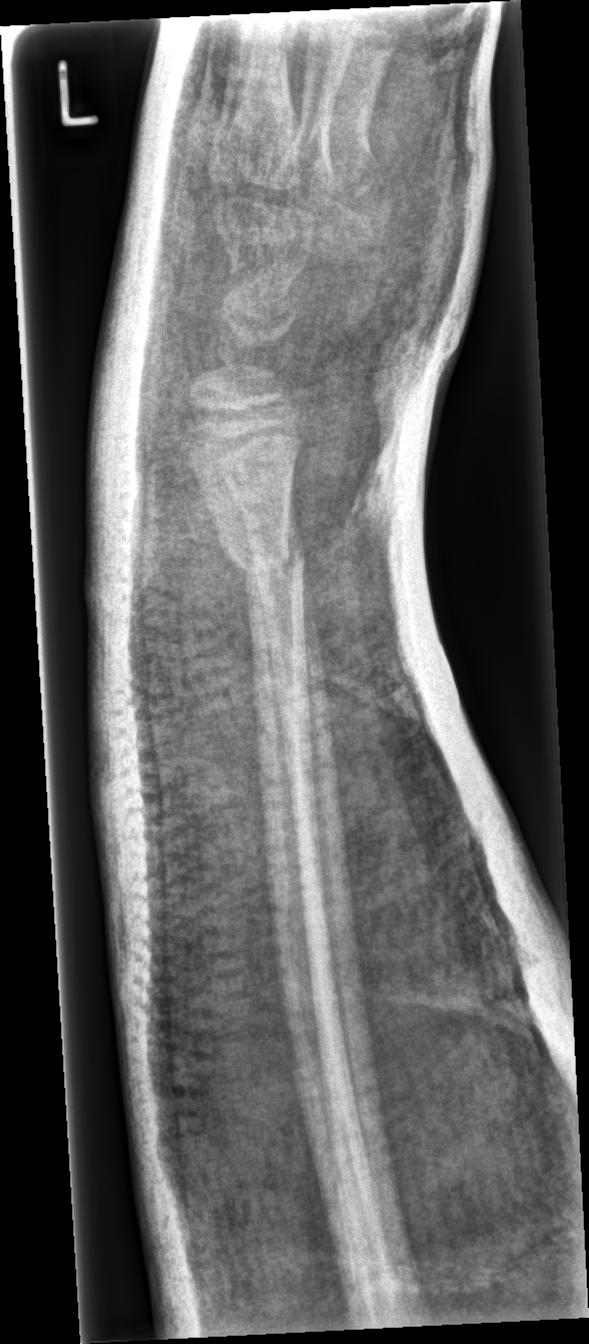

Lat view · left plain radiograph of the wrist · 9.7y F · cast present:
(pixel coordinates, top-left origin, xyxy)
Q: What is the AO/OTA classification?
A: AO/OTA classification: 23r-M/3.1
Q: Any fracture seen?
A: Fracture identified at 215,526,310,586